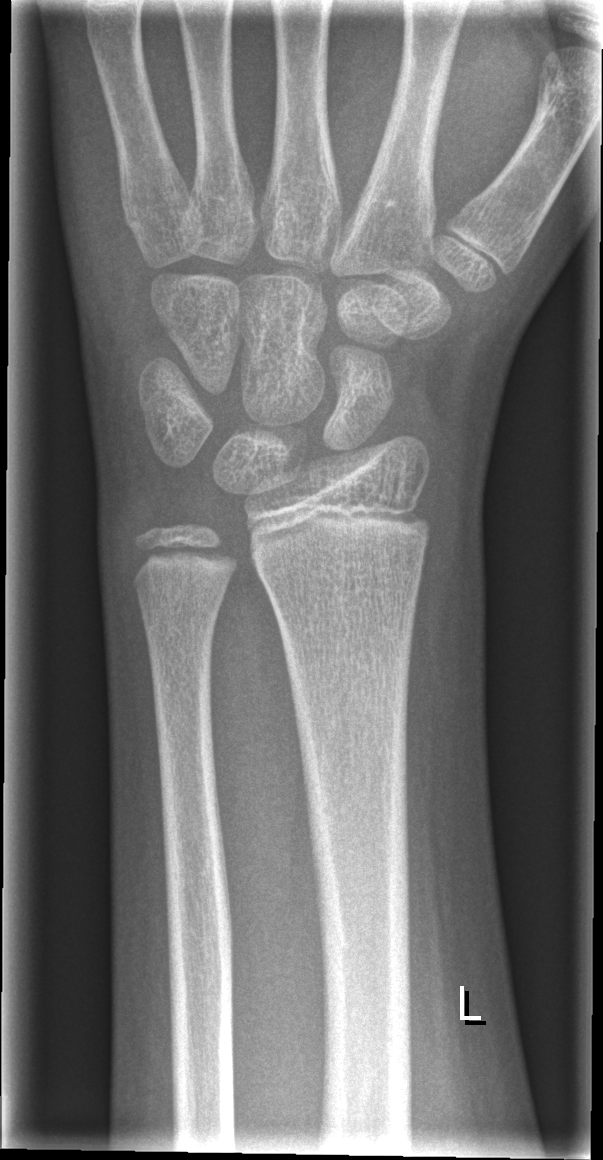
Left plain radiograph of the wrist, AP, index exam, 86.8 mm image width:
Q: Fracture present?
A: No Fx annotated